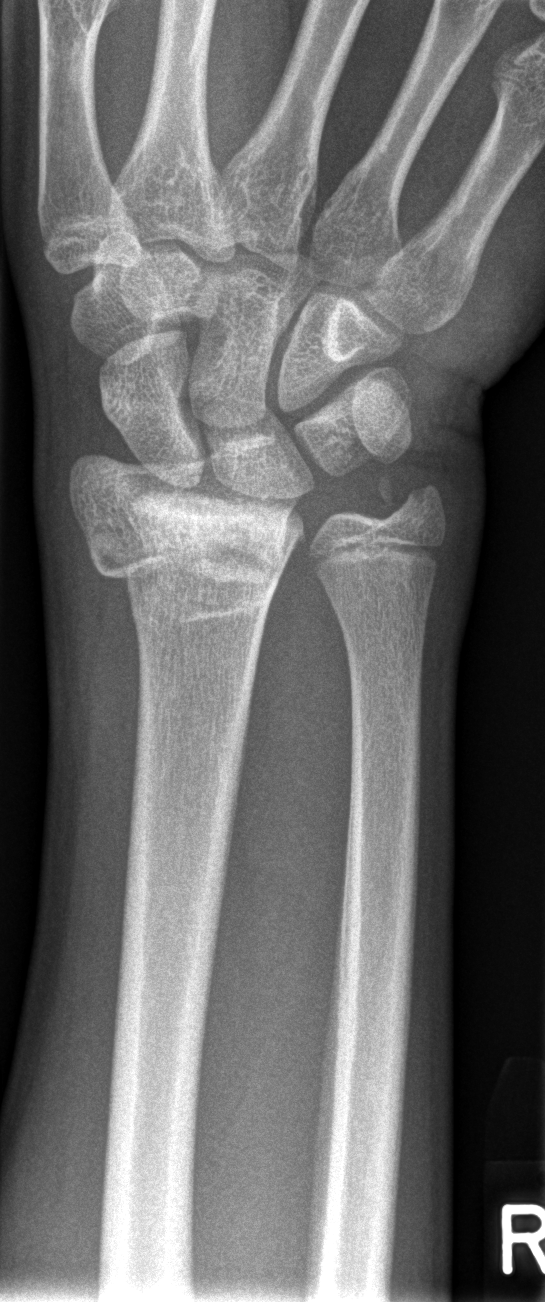 PA/AP projection | R pediatric wrist radiograph | male, 13.3 yo:
  # pixel coordinates, top-left origin, xyxy
  ao: 23r-E/2.1; 23u-E/7
  fracture: <64,431>-<304,626> <374,472>-<450,534>